Lt wrist X-ray · posteroanterior · age 12.4 y, female.
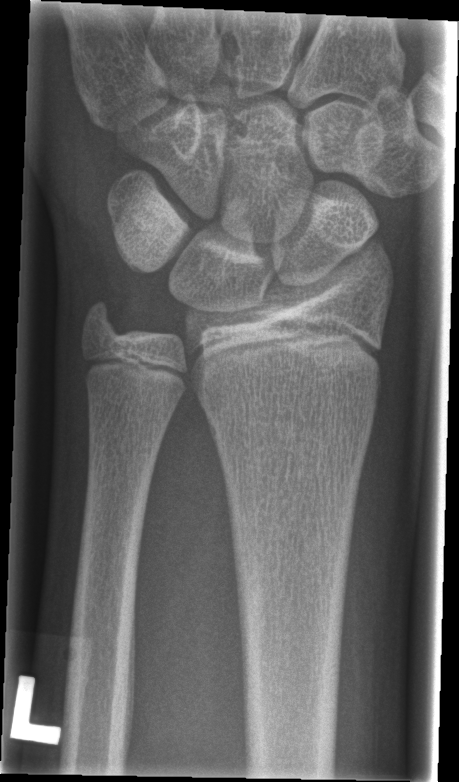
• No fracture labeled.